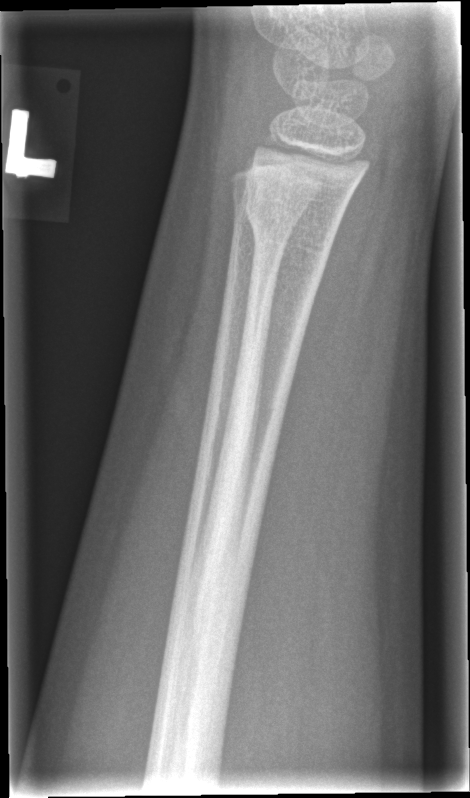

Lat view | L wrist XR | pediatric patient (male, age 6.8) | 470 by 798 pixels.
{"_coords": "pixel coordinates, top-left origin, xyxy", "fracture": "1 @ 241 185 339 260", "ao": "23r-M/2.1"}